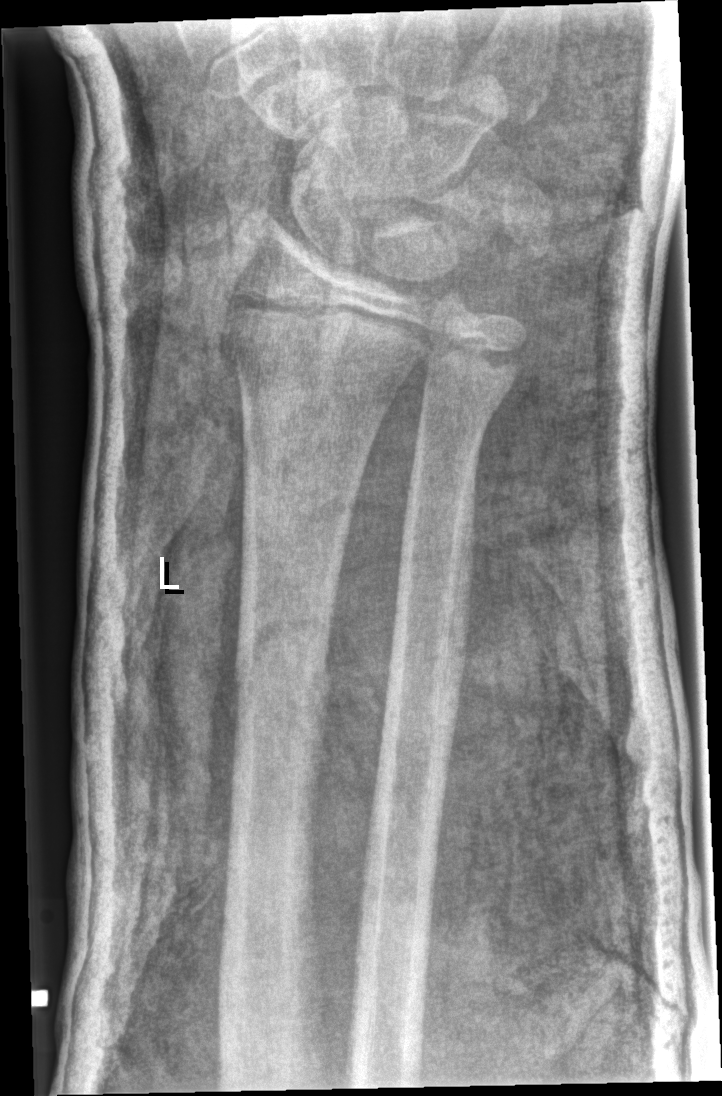

Lt wrist radiograph, frontal projection, 13.9-year-old boy, follow-up study, cast in situ —
Findings: One fracture at <226,629>-<343,707>.